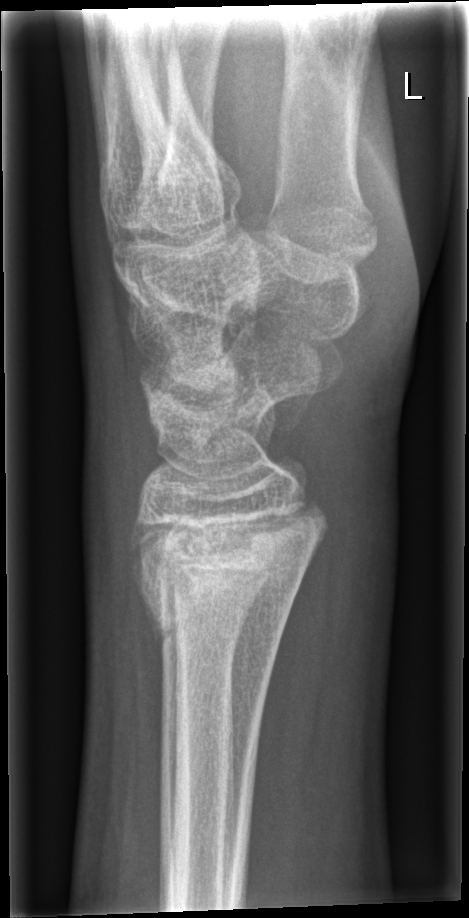

Lat projection, Lt wrist X-ray, age 14.8 y, boy, follow-up —
Pixel coordinates, top-left origin, xyxy.
Fracture: 122 485 331 657.
AO/OTA classification: 23r-E/2.1; 23u-E/7.